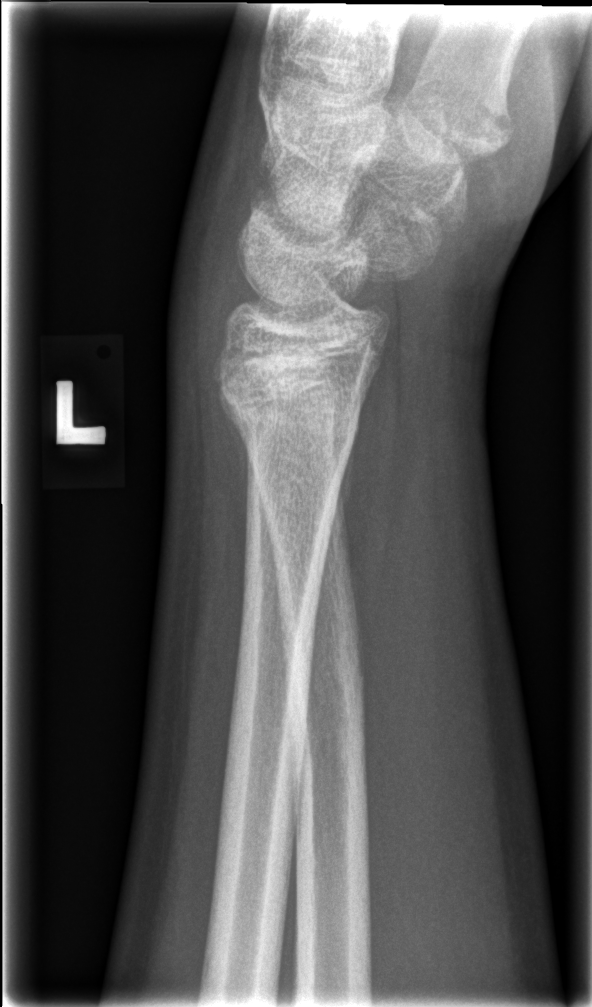

Lat view; Lt plain radiograph of the wrist —
• Periosteal new bone identified at bbox(308, 426, 360, 671).
• Osteopenia.
• One Fx at bbox(219, 374, 367, 449).